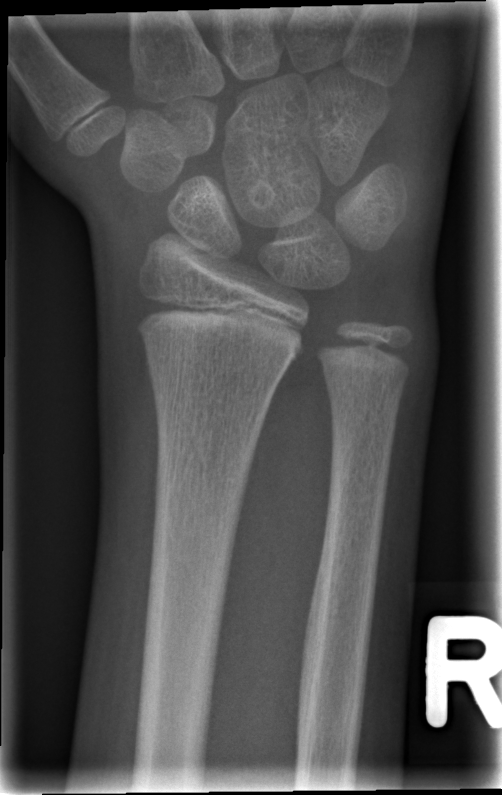

Frontal view; right wrist plain film; acquired on Siemens:
  fracture: none labeled